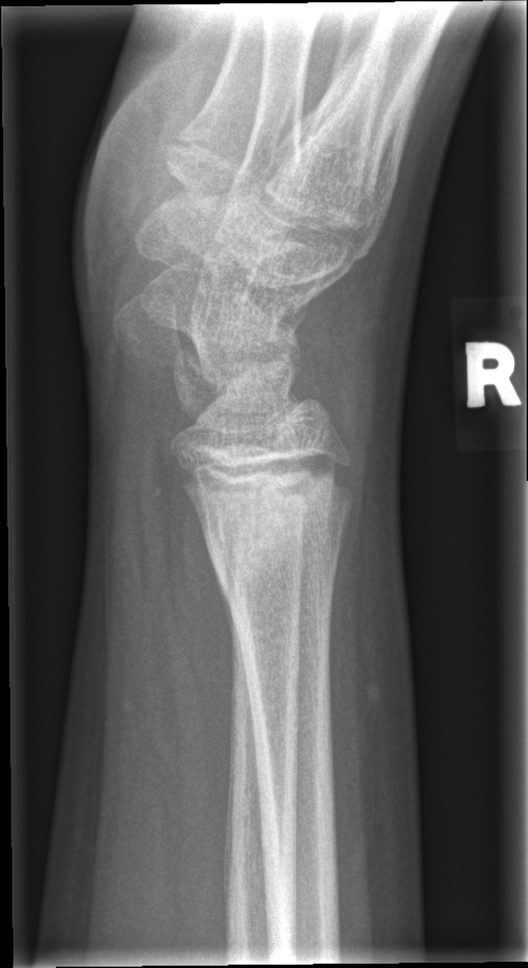 Rt wrist plain film | lateral —
Fx = bbox(191, 473, 349, 592)
AO classification = 23r-M/3.1